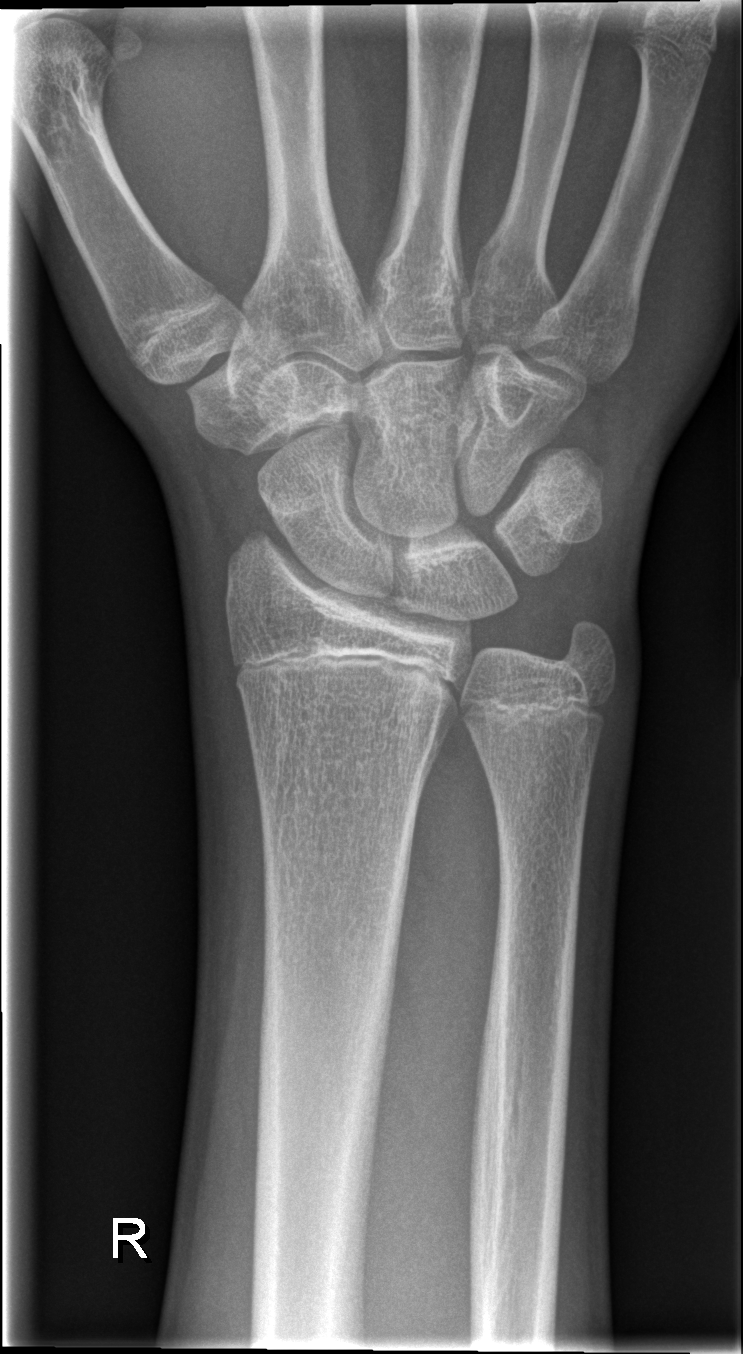

Frontal, Rt wrist radiograph, boy, 17.4 yo, detector: Siemens —
{
  "fracture": "none labeled"
}